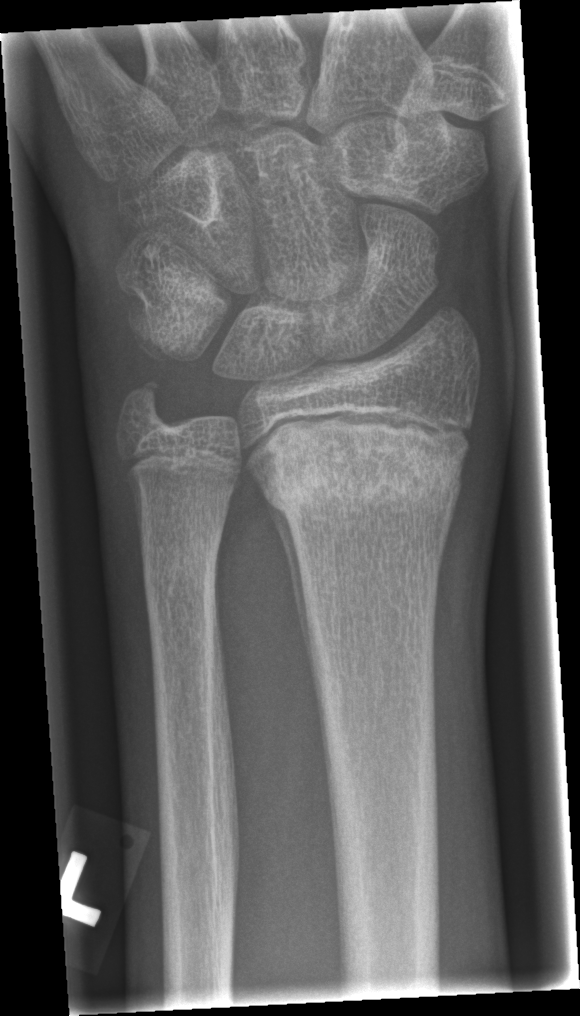
PA/AP; L wrist X-ray; image 83.5 mm wide; 580 by 1016 pixels
* Coordinates are [x1, y1, x2, y2] in image pixels.
* Periosteal reaction identified at [x1=260, y1=485, x2=331, y2=785].
* Two bone fractures at [x1=254, y1=439, x2=466, y2=523]; [x1=112, y1=370, x2=177, y2=436].